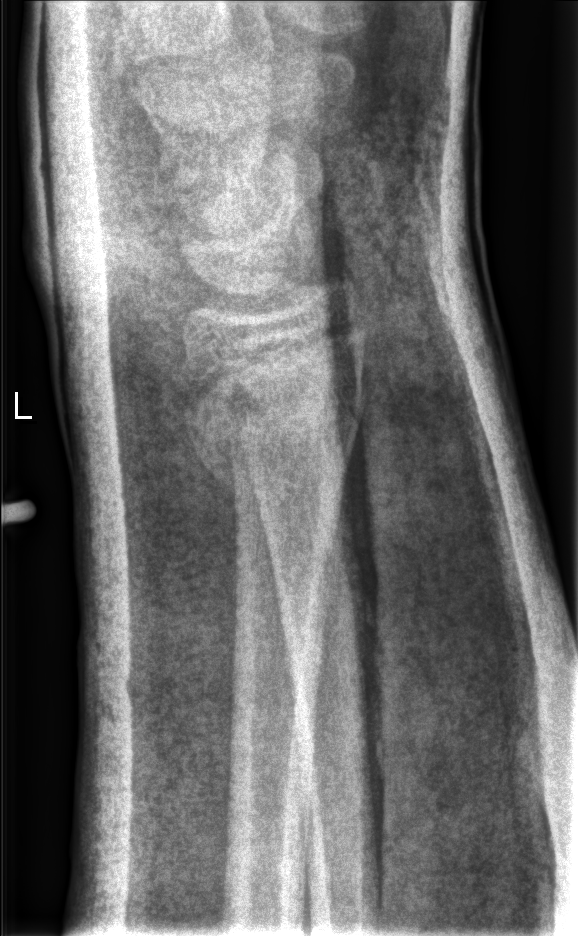 Lt pediatric wrist radiograph | lat projection | 14y M | image size 578x936 —
Bounding boxes in image-pixel xyxy. Fx — [x1=179, y1=369, x2=370, y2=490].